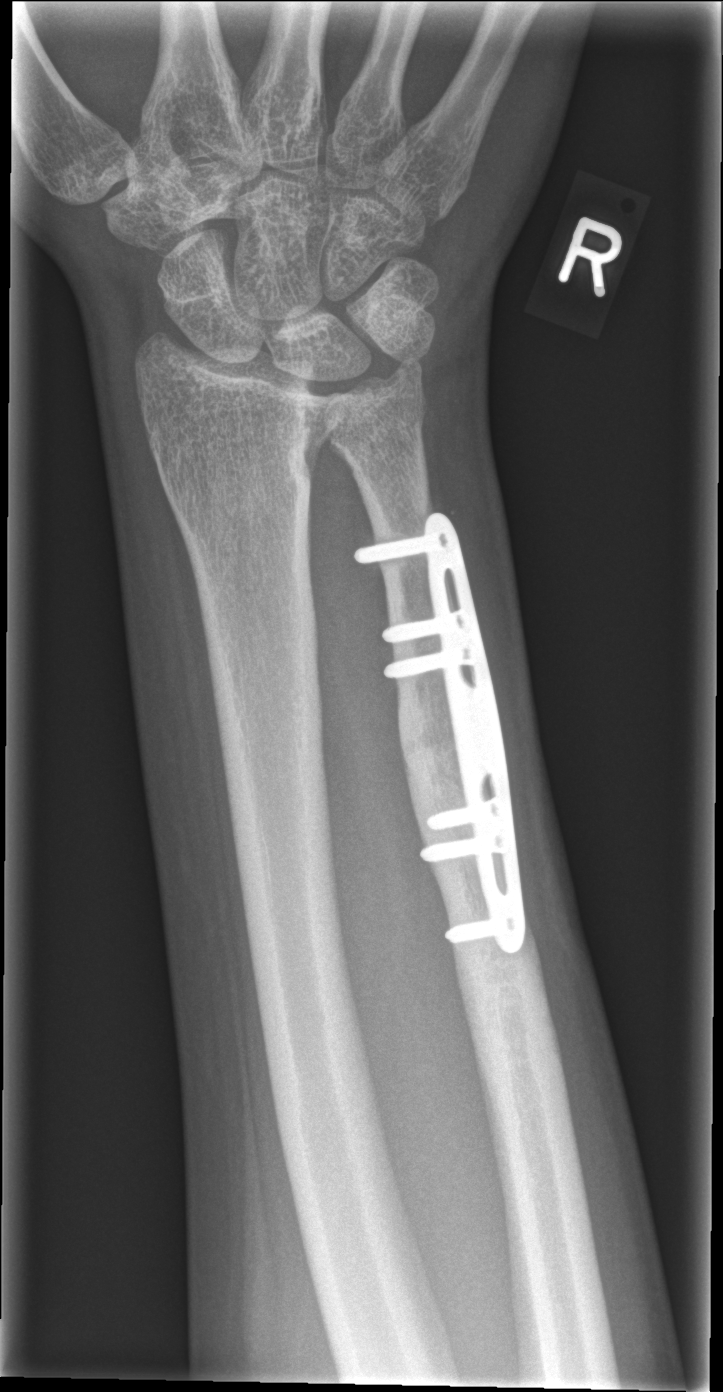

R plain radiograph of the wrist · AP view · girl, 16.8 yo · follow-up study · Siemens.
Metallic hardware identified at (360, 513, 524, 959).
Osseous anomaly: (289, 331, 443, 497).
Fx: none.